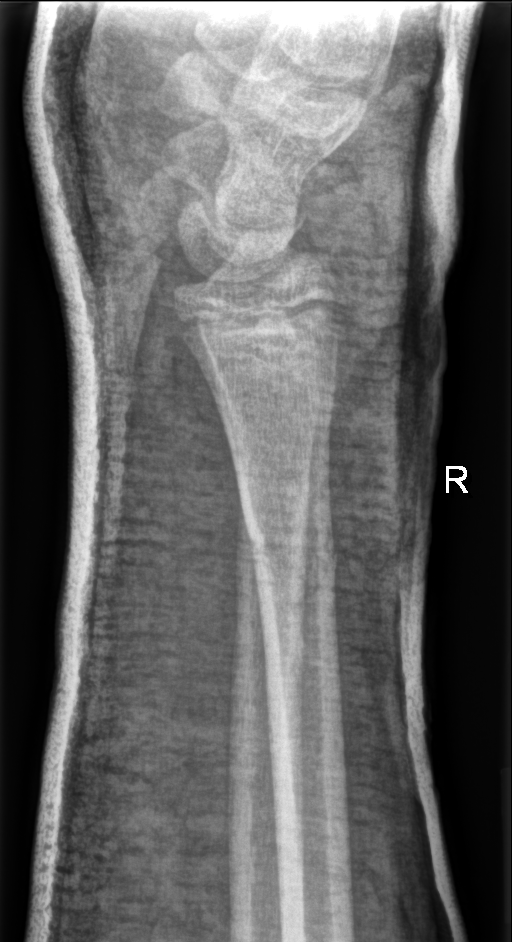
Right wrist pediatric wrist radiograph · lateral projection · 15-year-old boy · imaged through cast
Fracture: 242 495 342 582
AO/OTA: 23r-M/3.1; 23u-E/7